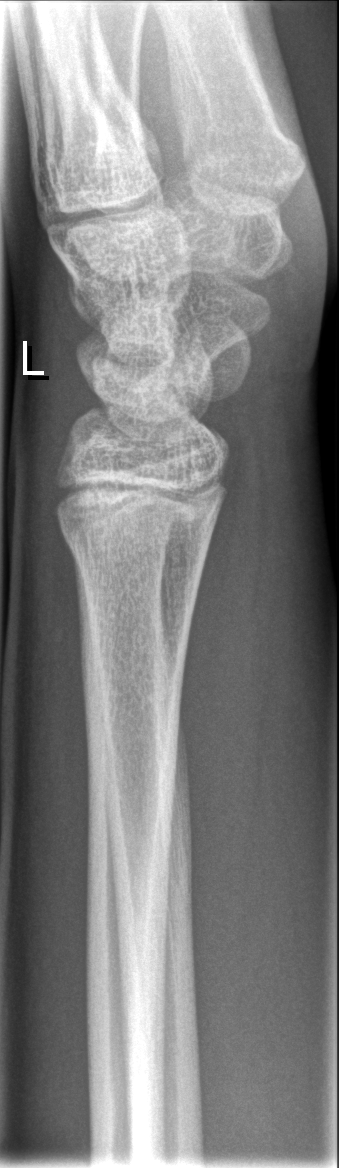 Left wrist pediatric wrist radiograph · lateral · age 14.1 y, male · acquired on Siemens · image size 339x1168:
* AO/OTA classification: 23r-M/2.1.
* Fx: bbox(56, 514, 206, 593).
* Pronator quadratus fat-pad sign identified at bbox(179, 431, 268, 931).